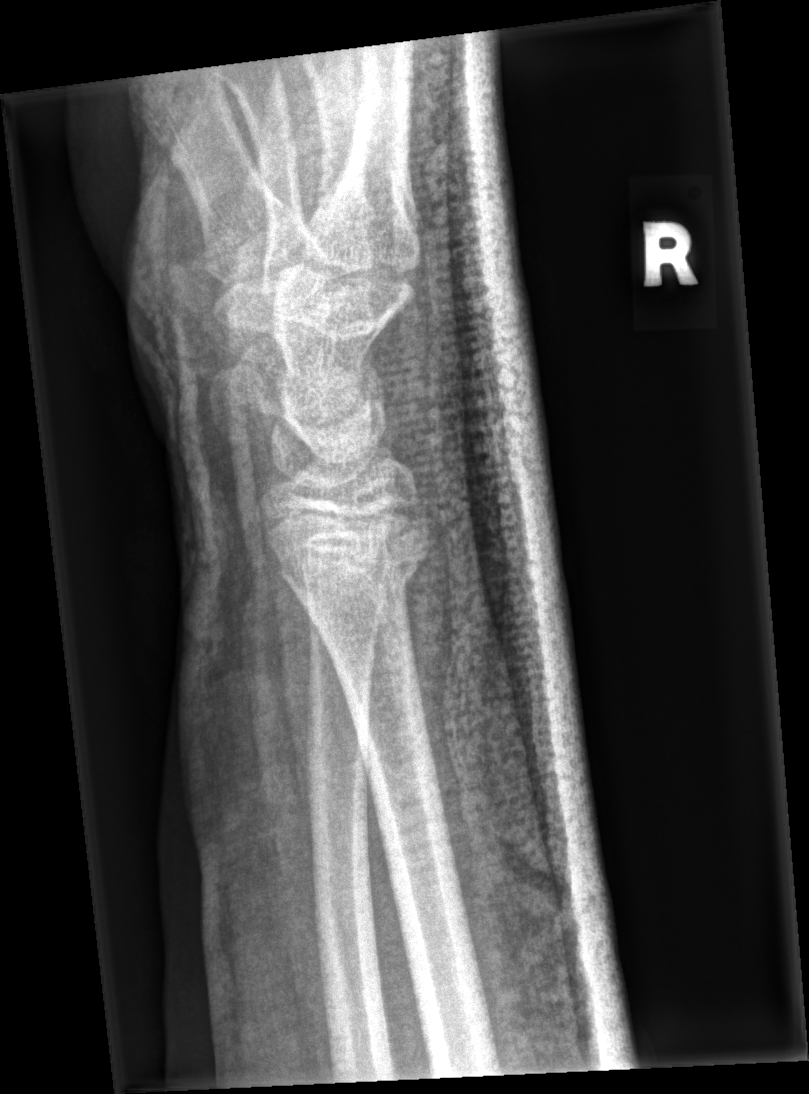 Lateral view · right wrist XR · in cast · acquired on Siemens · 809x1094:
Findings: AO/OTA classification: 23r-M/3.1. Fx: [x1=270, y1=505, x2=431, y2=594].